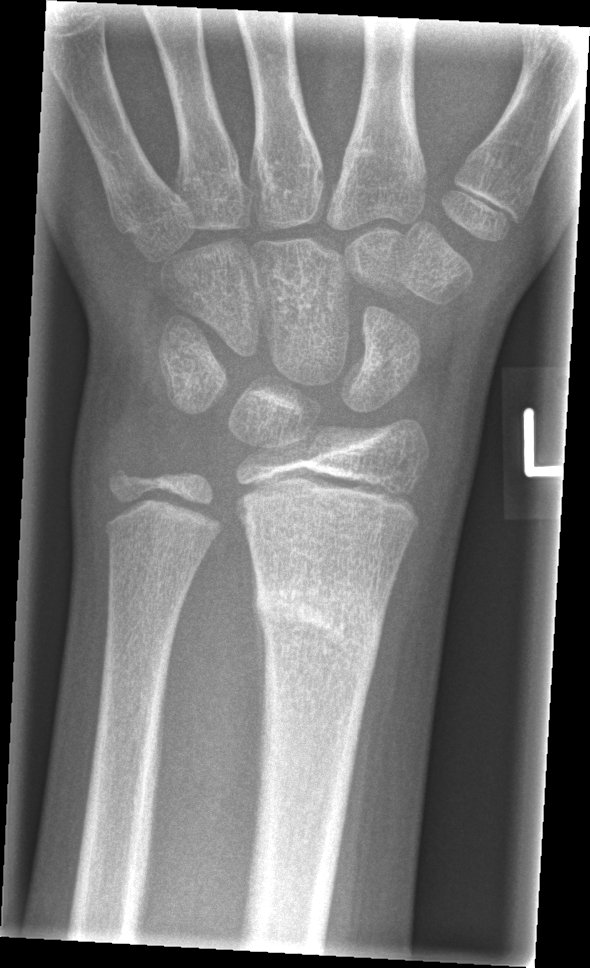 AP view, left wrist plain radiograph of the wrist, age 11.1 y, male —
FINDINGS: Osteopenic. Periosteal reaction — bbox(250, 571, 267, 747). AO/OTA classification: 23r-M/2.1; 23u-E/7. Fx: bbox(250, 571, 389, 671), bbox(99, 452, 153, 505).